R wrist radiograph | lateral projection | age 11.1 y, boy | 387 by 1144 pixels 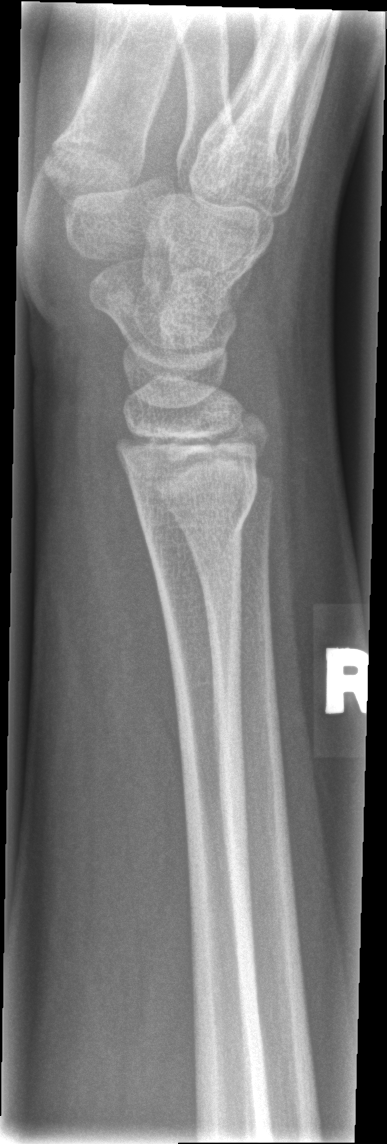

FINDINGS — Fracture classified AO/OTA 23r-M/2.1. One fracture at 126 461 260 539.